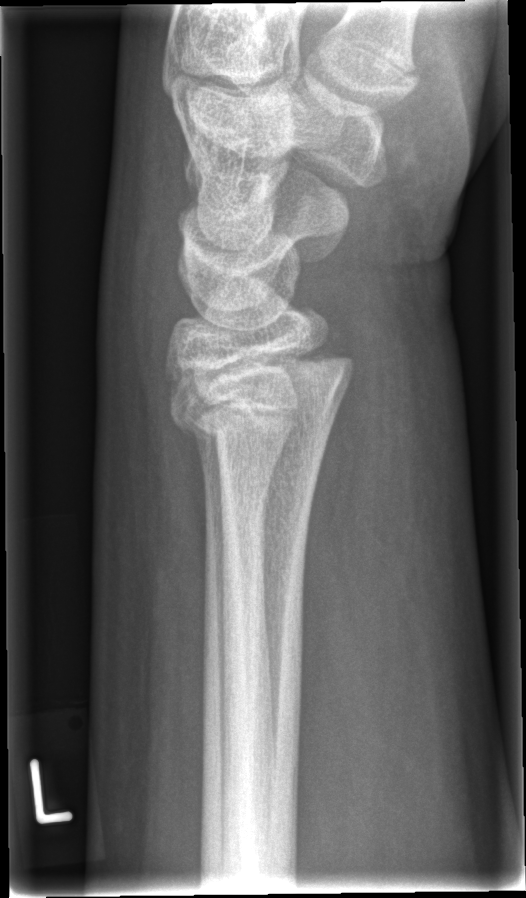

Left wrist plain film; lateral projection:
* AO code 23r-E/2.1; 23u-E/7.
* Fx: (164, 321, 355, 458).